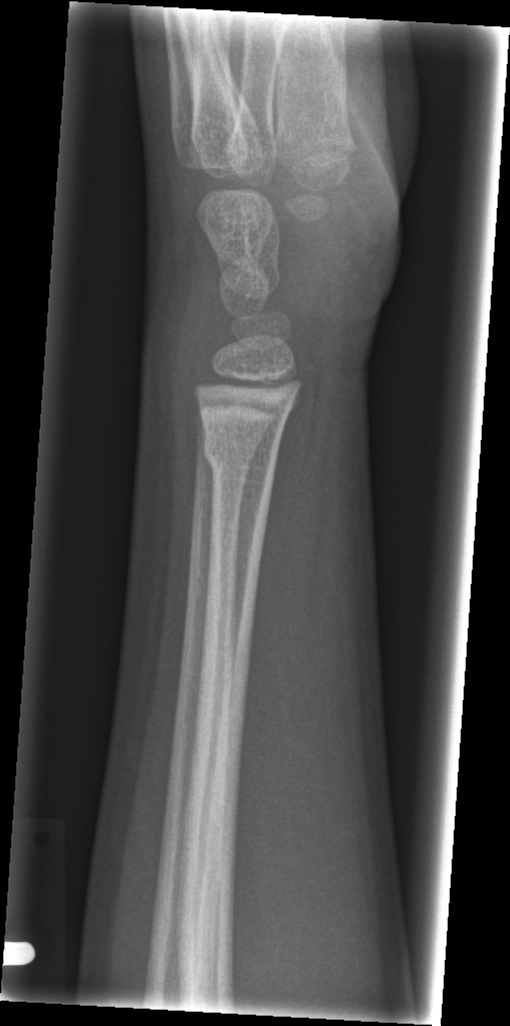 Left wrist radiograph; lateral view; presentation radiograph; acquired on Siemens; image 73.4 mm wide; 510x1026.
# coordinates are [x1, y1, x2, y2] in image pixels
fracture: 1 @ (200, 430, 281, 487)